Lateral, left plain radiograph of the wrist —

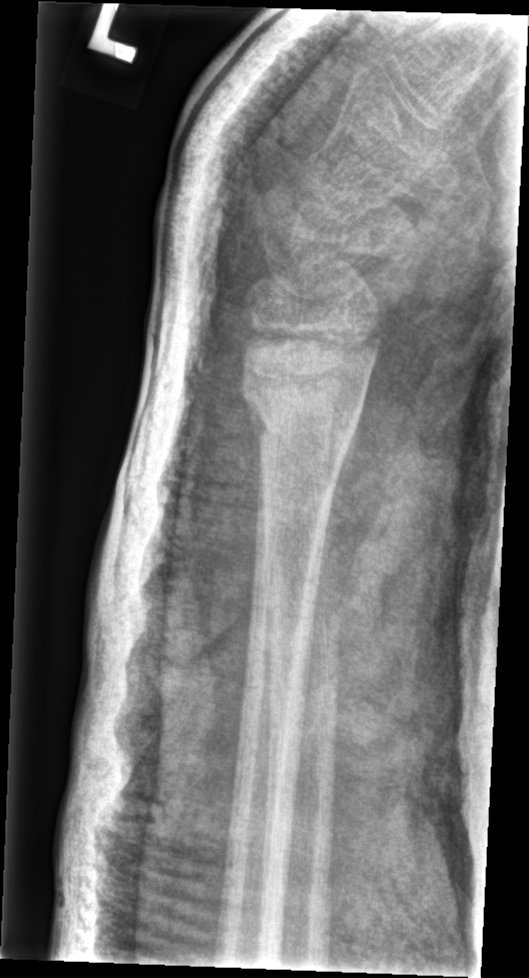

Bone fracture: <240,377>-<368,452>.